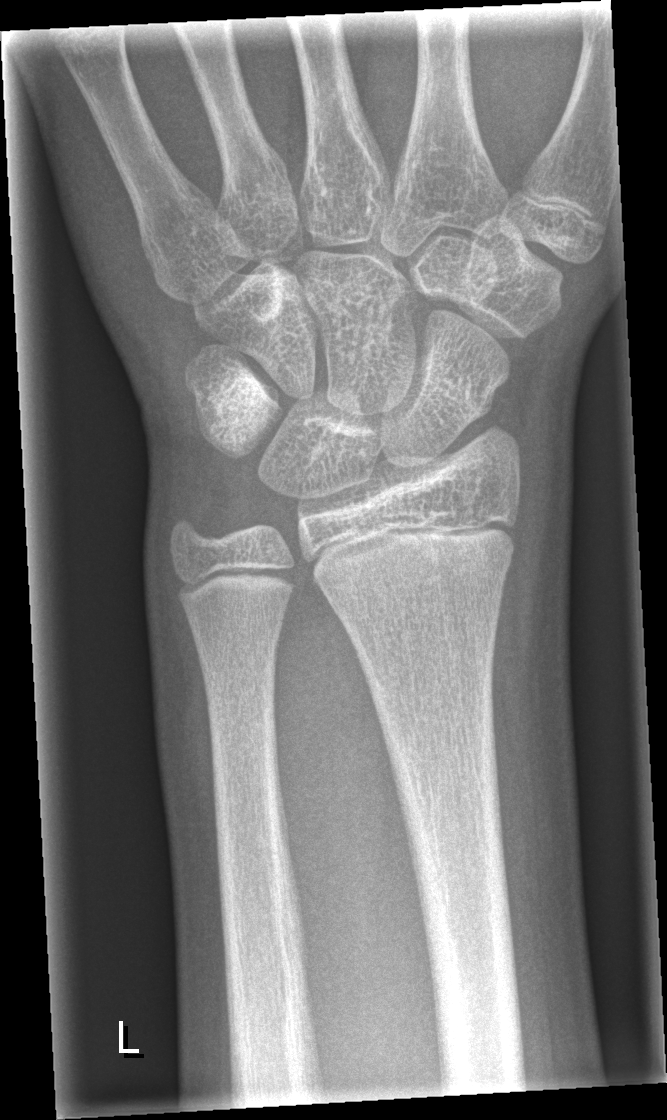

PA view, left plain radiograph of the wrist, 13.9y M, index exam, image 96.0 mm wide, 667x1120
bone fracture: present but not clearly seen in this view
AO code: 23r-M/2.1